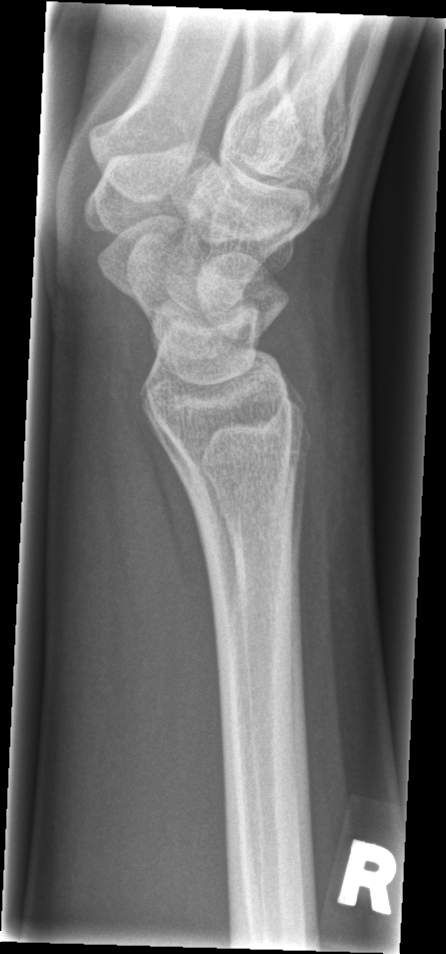

Right plain radiograph of the wrist; lateral; age 16.8 y, girl; index exam.
- Fracture: none labeled.